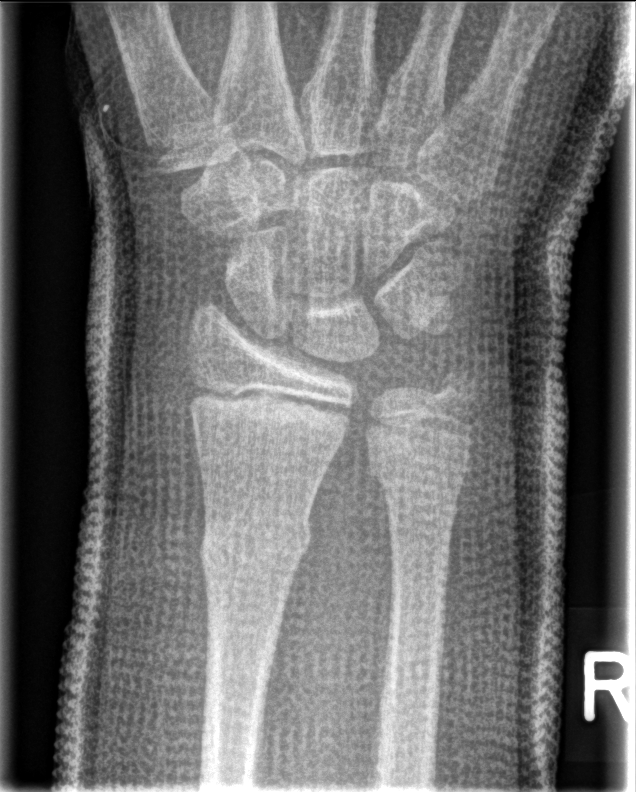
Rt wrist X-ray; posteroanterior view; follow-up study; cast in situ; detector: Siemens
  # pixel coordinates, top-left origin, xyxy
  ao: 23r-M/3.1; 23u-M/2.1; 23u-E/7
  fracture: 196,502,322,573
  365,459,466,515
  428,357,484,419